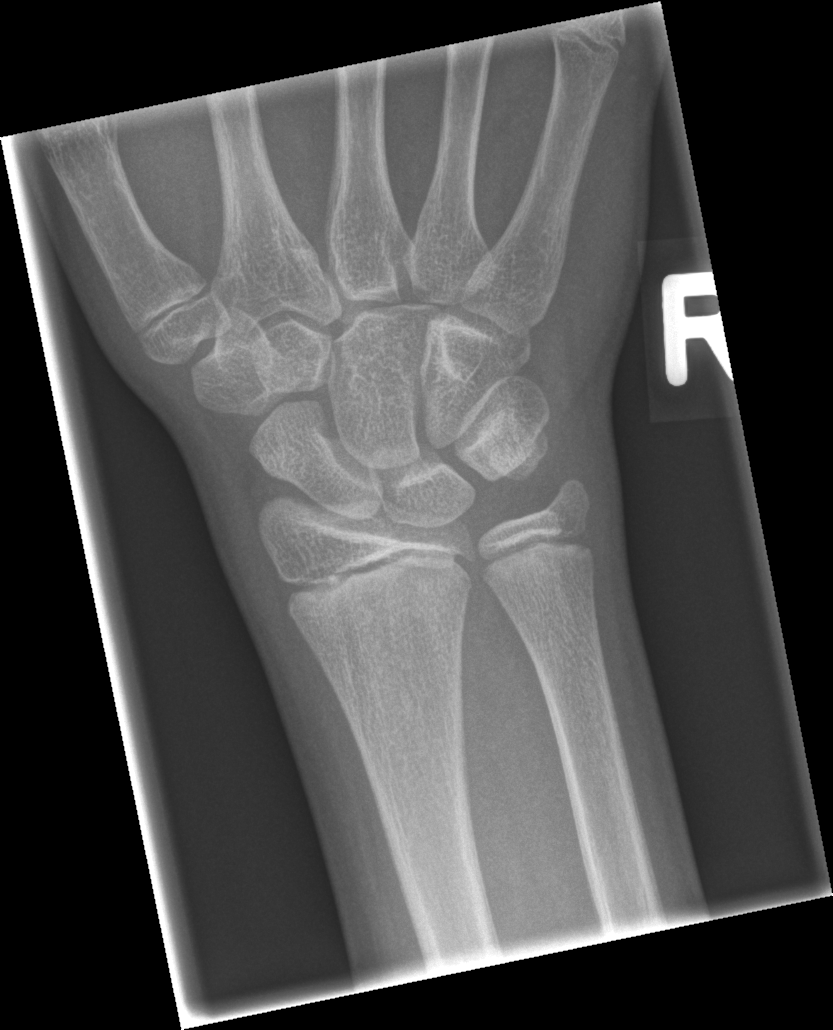

Posteroanterior | Rt wrist XR | age 14.2 y, boy | acquired on Siemens
Fracture present, though not clearly seen in this view.
Fracture classified AO/OTA 23r-M/2.1.